R wrist XR, PA view, 8.4y F, initial study.

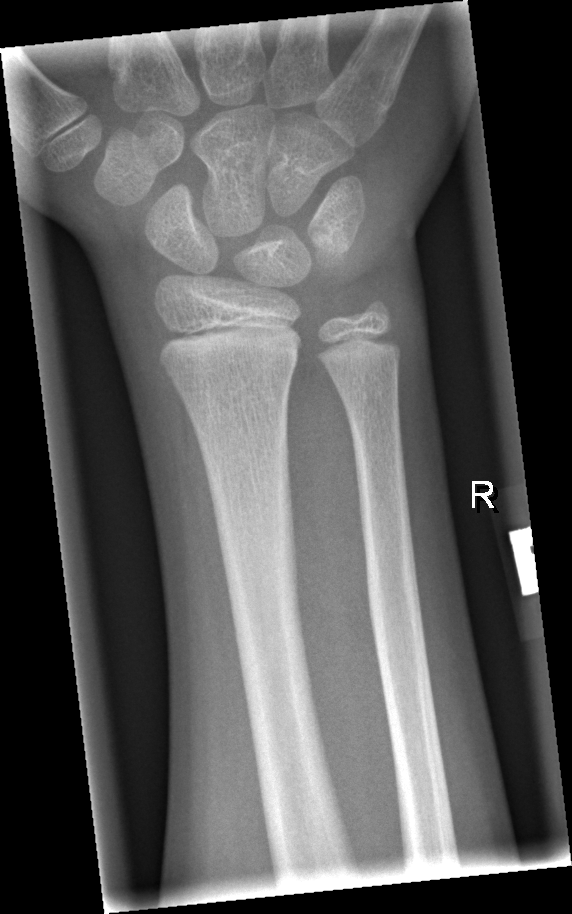

• No Fx annotated.